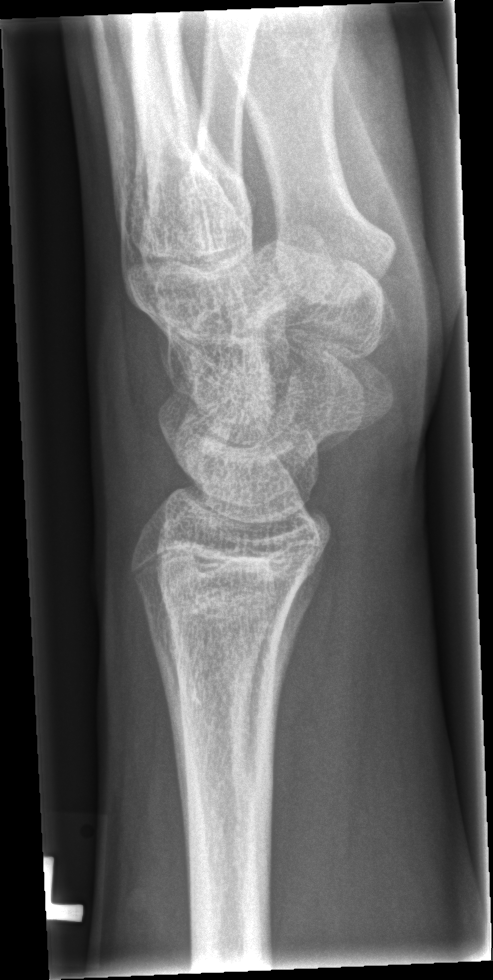

Lt wrist X-ray; lat projection; pediatric patient (male, age 16.2); detector: Siemens.
Findings: No fracture labeled.